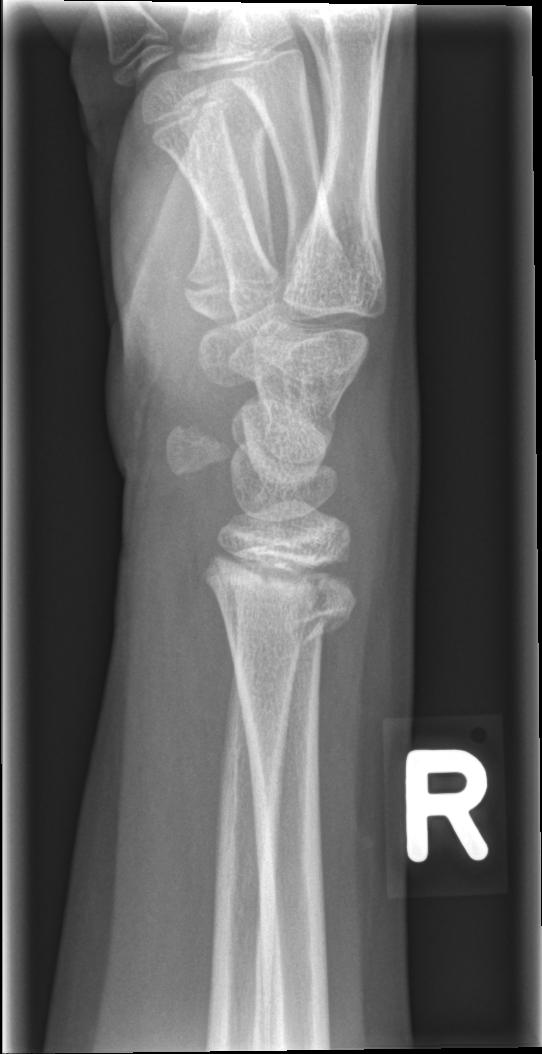

Lat projection, R wrist plain film, girl, 10.8 yo, index exam
Coordinates are [x1, y1, x2, y2] in image pixels.
AO/OTA classification: 23r-E/2.1.
Soft-tissue swelling — [x1=303, y1=379, x2=394, y2=609].
One bone fracture at [x1=201, y1=547, x2=359, y2=654].